Right wrist pediatric wrist radiograph; lat projection; pediatric patient (male, age 17.9) —
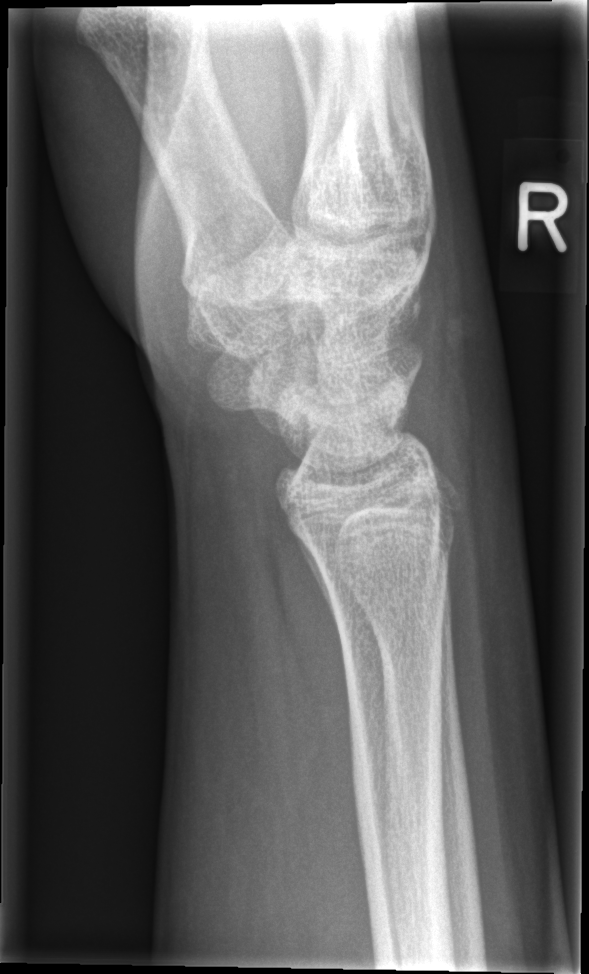
Fx: none labeled